Rt wrist plain film | posteroanterior view | image 80.6 mm wide | 560 by 1131 pixels: 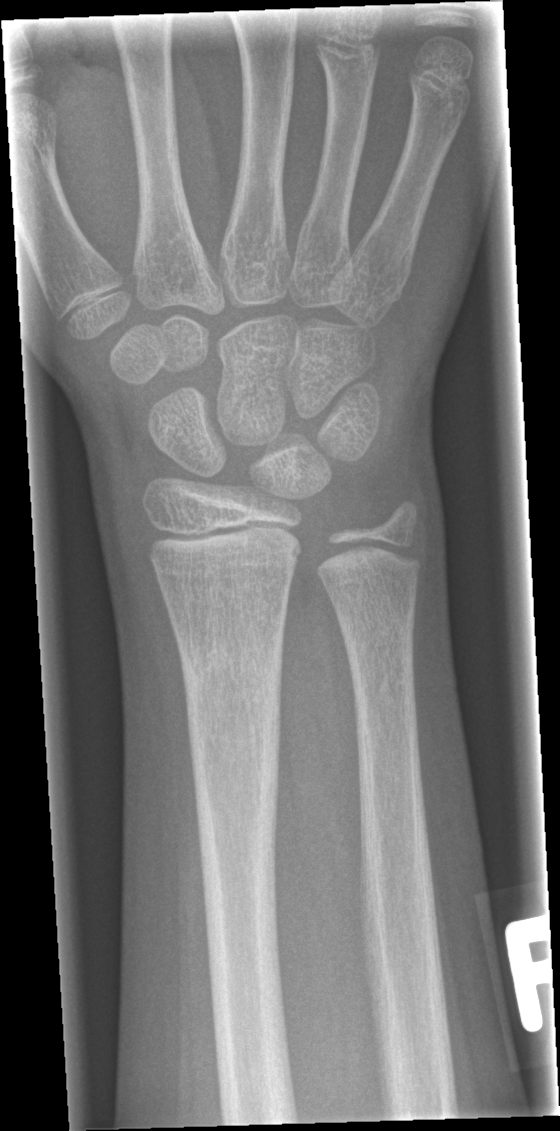

Fx identified at (left=174, top=625, right=291, bottom=695).